Lat projection | Lt wrist XR | age 10.4 y, female | follow-up study | in cast | image 82.7 mm wide:

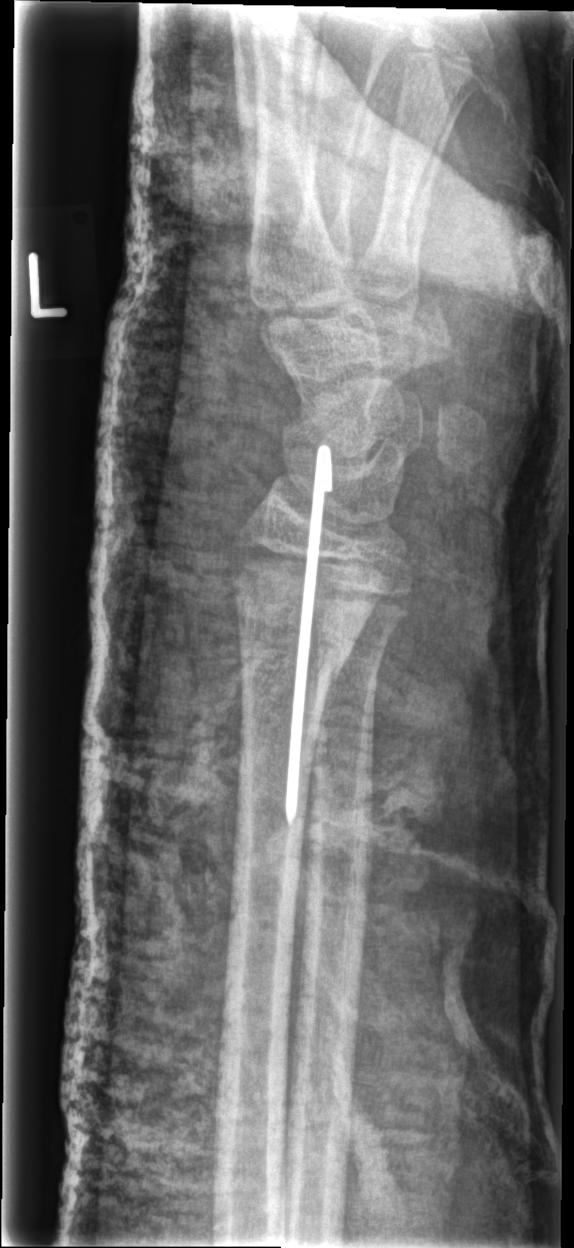
Fracture classified AO/OTA 23r-E/2.1. Metal — [282, 442, 335, 828]. Bone fracture — [222, 529, 400, 697].